Rt wrist plain film; frontal projection; age 16.6 y, boy; findings marked uncertain by the reading radiologist:
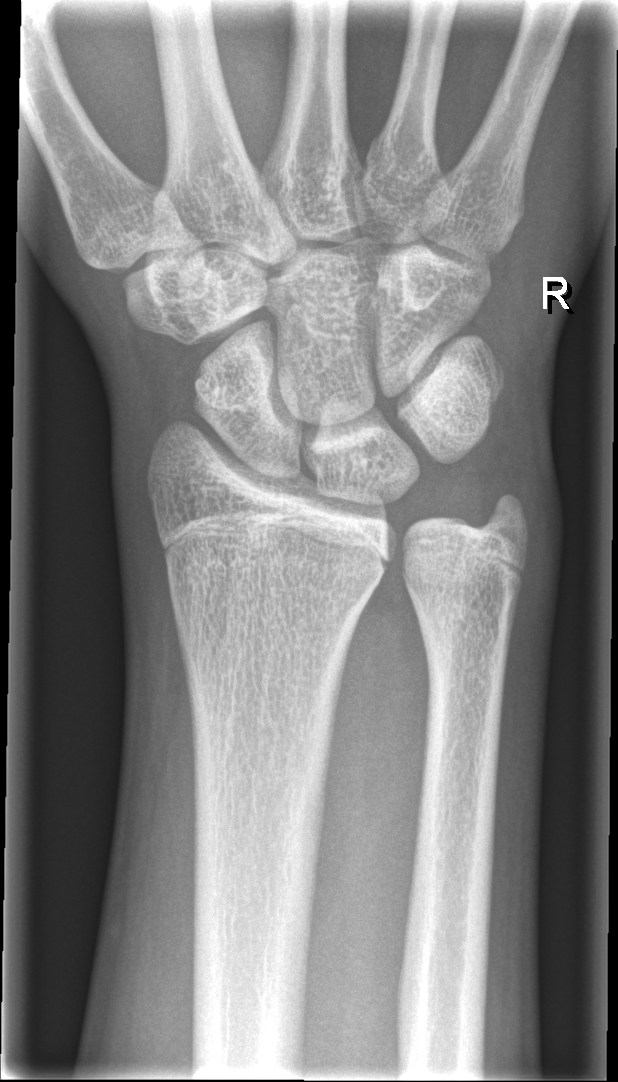

Fracture present, though not clearly seen in this view.
AO/OTA classification: 23r-M/2.1.